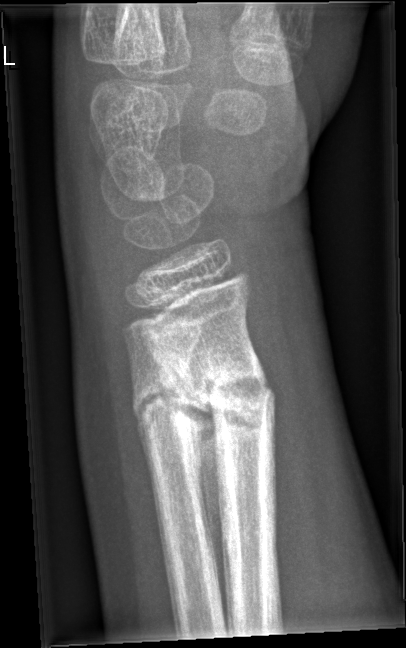 Left pediatric wrist radiograph | lat view —
Q: Locate any fractures.
A: Fractures — [x1=165, y1=357, x2=281, y2=442]; [x1=128, y1=377, x2=208, y2=440]